Frontal view | right wrist plain film | cast in situ | acquired on Siemens | 667x1138

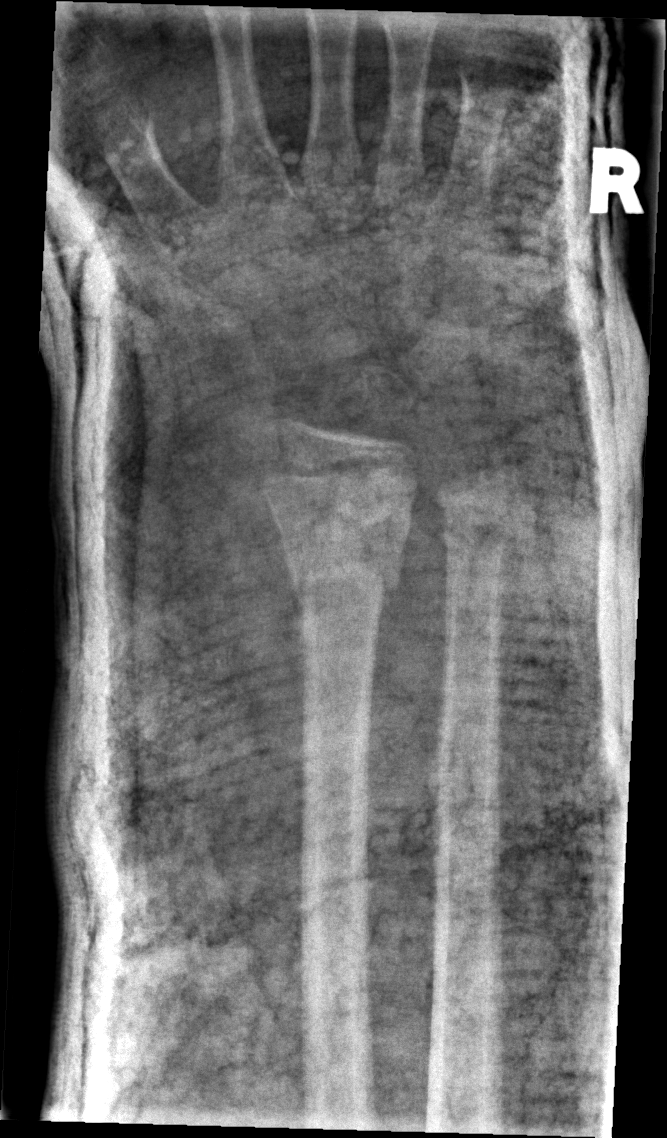

Pixel coordinates, top-left origin, xyxy. One Fx at (left=265, top=490, right=418, bottom=610).